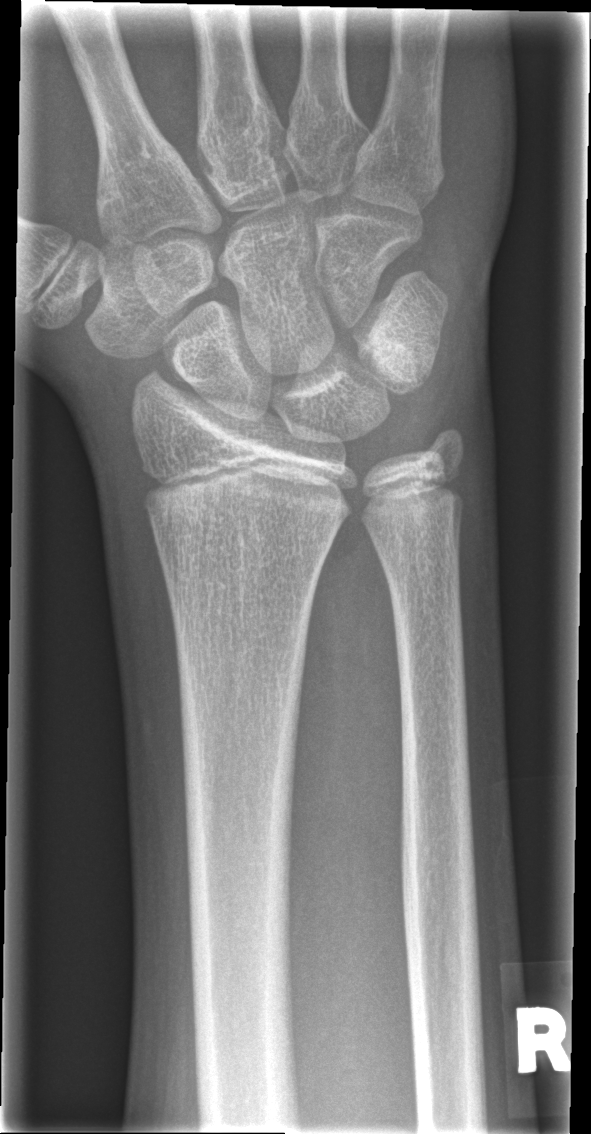

Right pediatric wrist radiograph, posteroanterior view, male, 15.4 yo, image size 591x1134
Fracture = none labeled